Frontal view; Rt pediatric wrist radiograph 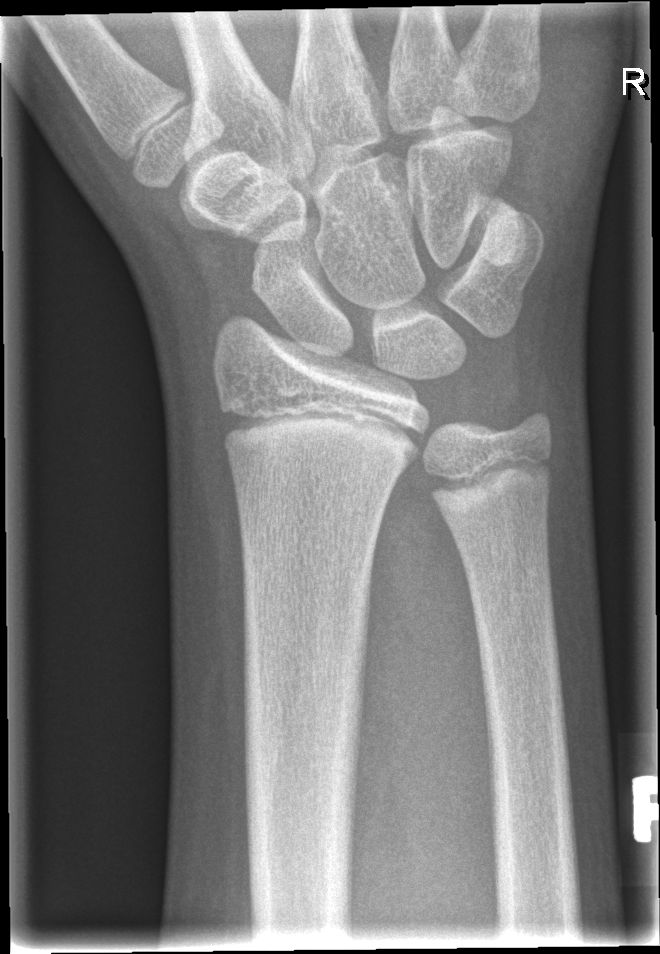
Fx: none labeled